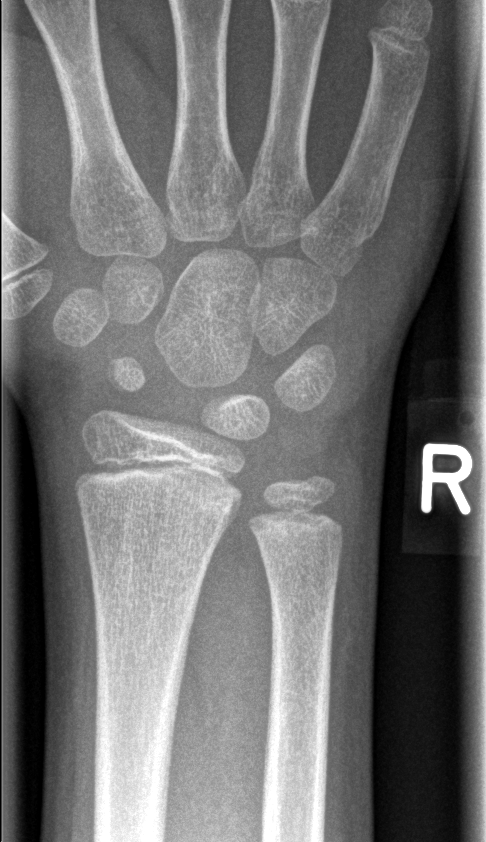

Right wrist XR; posteroanterior; 10.3y M —
Q: Fracture present?
A: No fracture bounding box